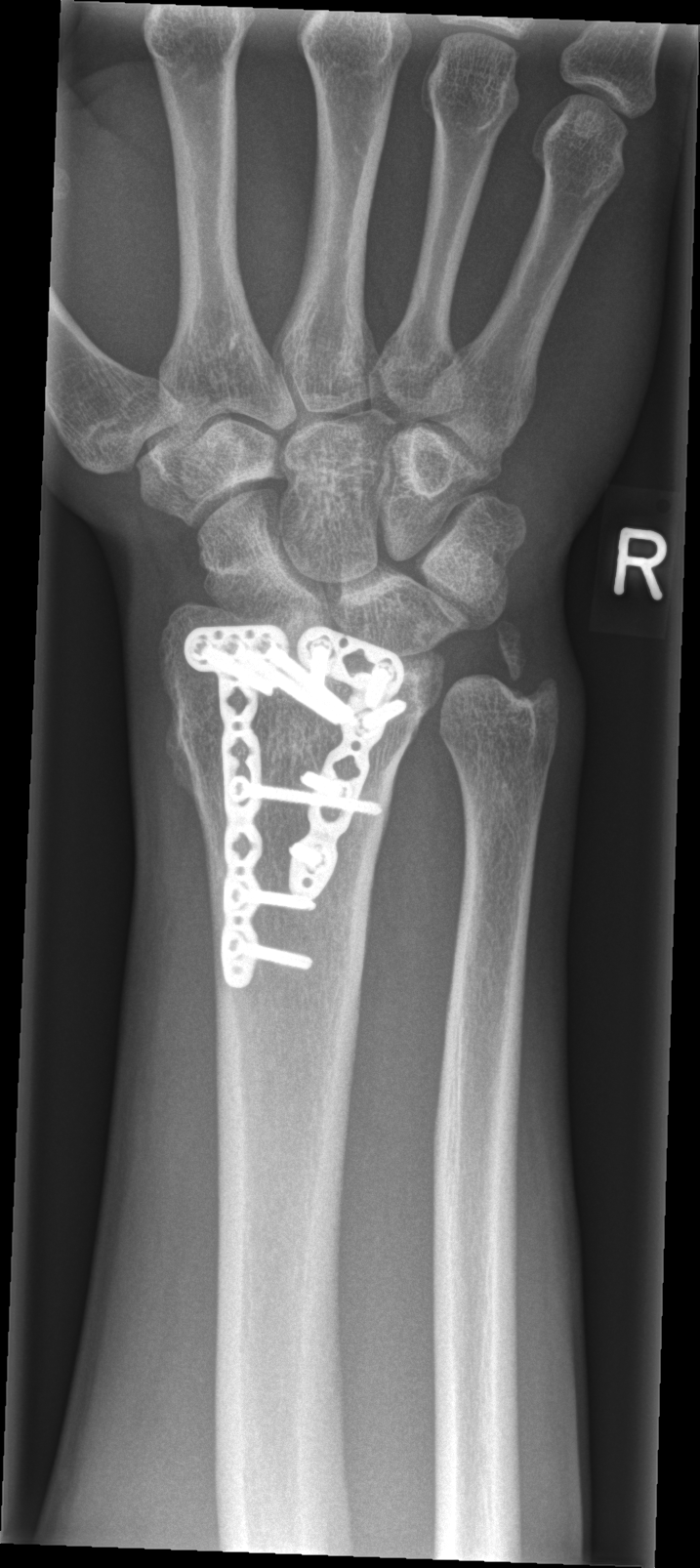
AP, R wrist X-ray, 17.2-year-old male.
FINDINGS — Two fractures at bbox(159, 674, 345, 795) bbox(494, 621, 558, 709). Metal — bbox(184, 622, 412, 990).